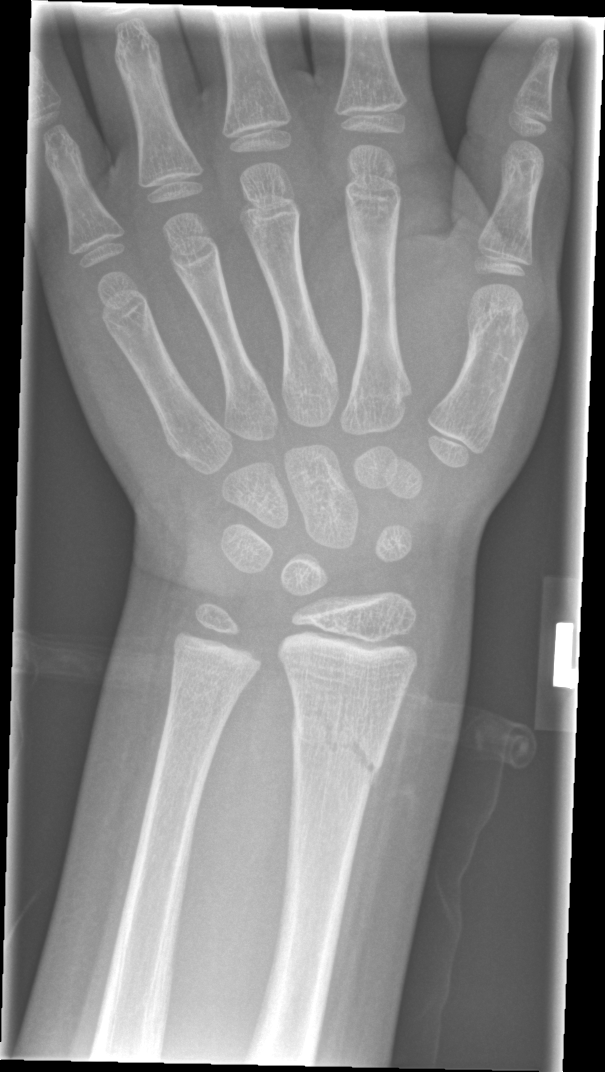

PA/AP, L plain radiograph of the wrist, pediatric patient (girl, age 6).
  fracture: 1 @ [x1=286, y1=706, x2=385, y2=784]
  ao: 23r-M/3.1